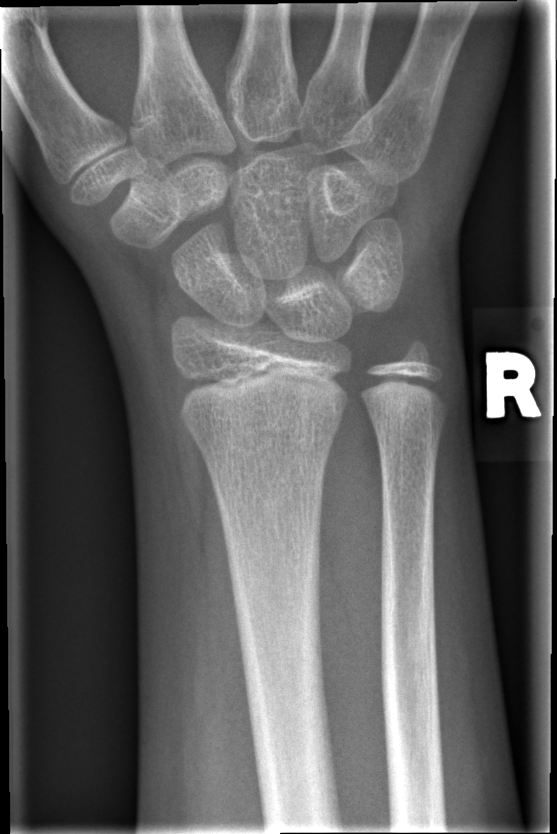
PA/AP view, R wrist radiograph, initial study.
ao: 23r-M/2.1
fracture: present but not clearly seen in this view